PA projection · Rt pediatric wrist radiograph · Siemens · 104.1 mm image width.

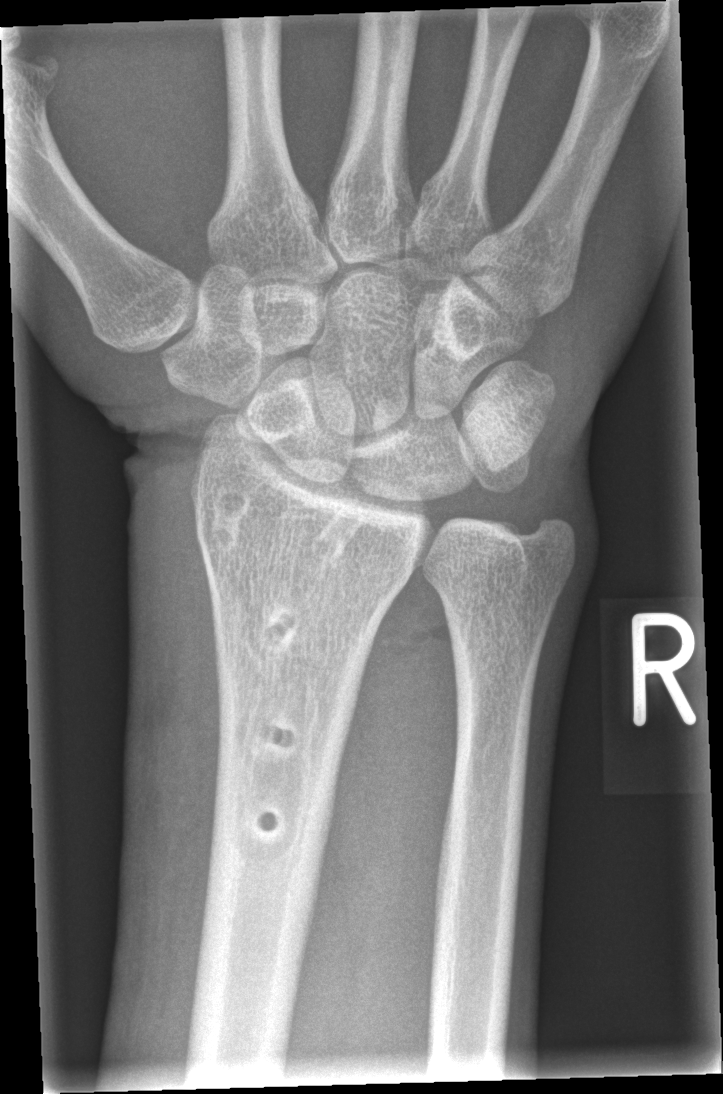
bone variant = [x1=309, y1=504, x2=365, y2=565] [x1=206, y1=475, x2=250, y2=552] [x1=247, y1=706, x2=305, y2=762] [x1=245, y1=795, x2=290, y2=848] [x1=259, y1=601, x2=301, y2=652]
fracture = none labeled